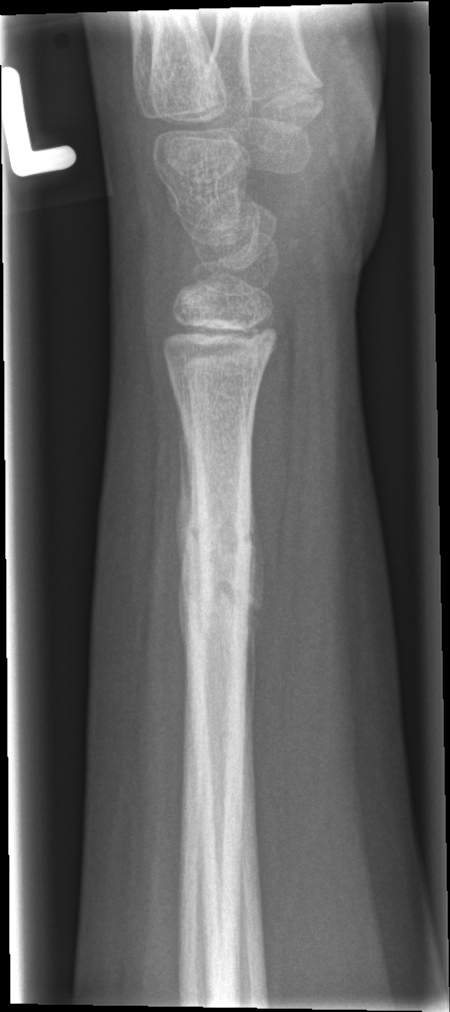
Lateral view · L pediatric wrist radiograph
{
  "_coords": "pixel coordinates, top-left origin, xyxy",
  "fracture": "175,508,257,624",
  "osteopenia": "present"
}